Lateral, Lt wrist X-ray, image size 570x1196.

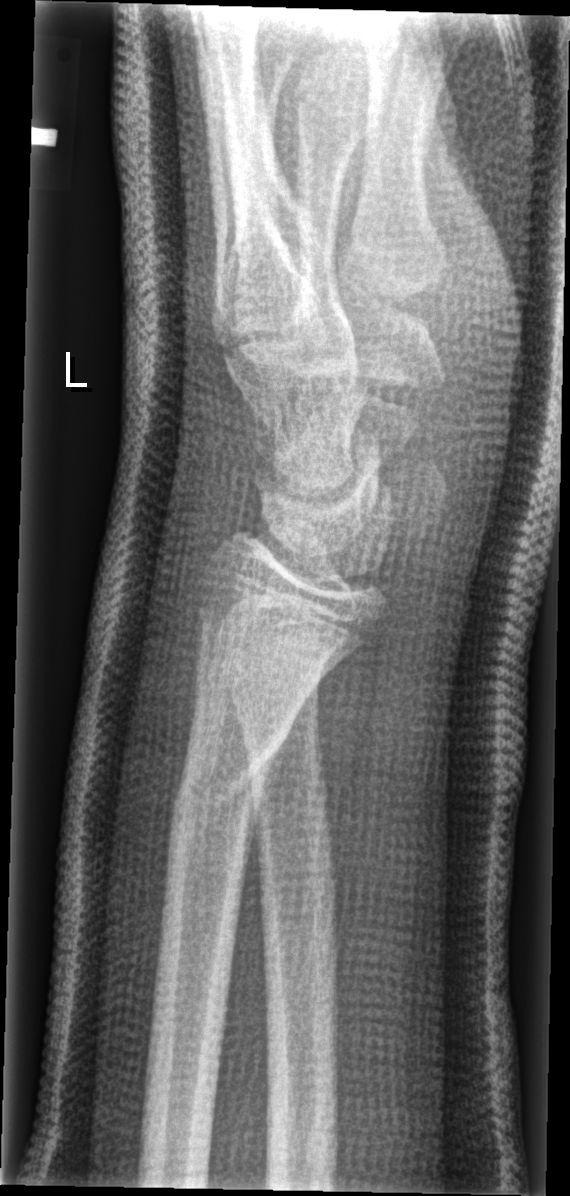
Fx = <167,725>-<294,855>